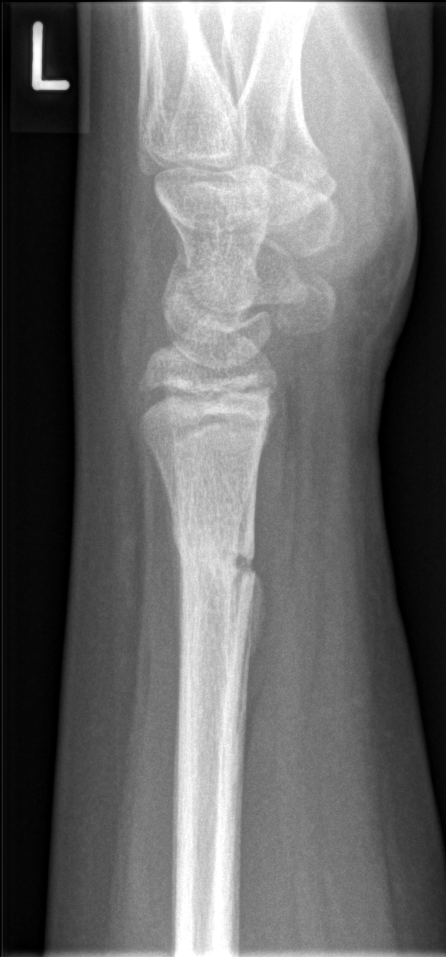

Lateral | left wrist radiograph | age 11.1 y, male | subsequent exam —
- Fracture — (171, 522, 262, 590).
- Periosteal thickening identified at (250, 576, 263, 652).
- AO code 23r-M/3.1; 23u-E/7.